Lat view; left plain radiograph of the wrist; age 18.4 y, boy; presentation radiograph; 586 by 894 pixels —

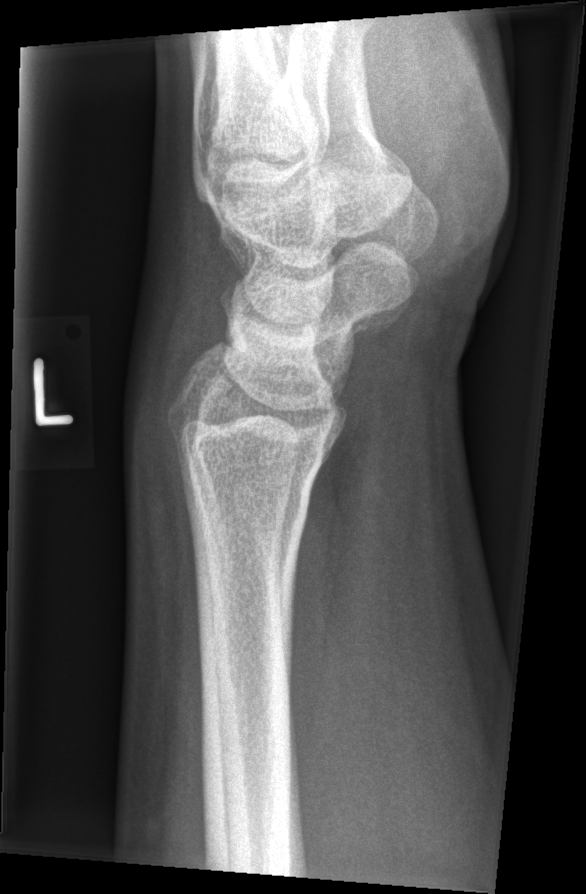
Q: Locate any fractures.
A: No fracture bounding box